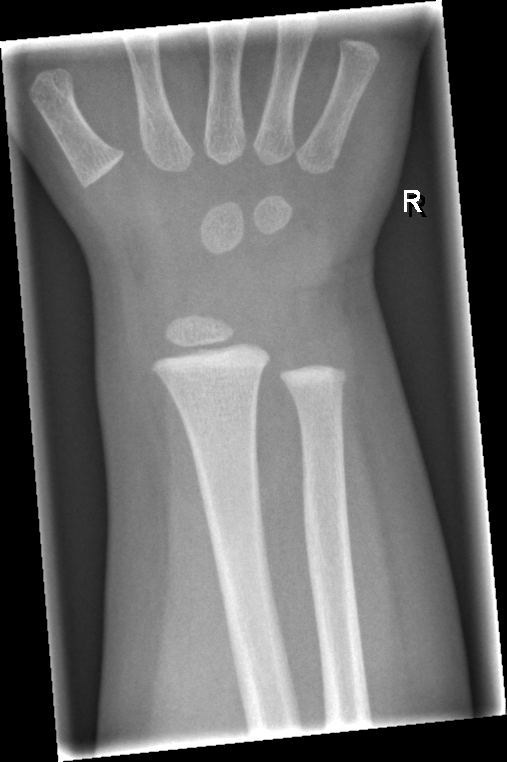

PA view; Rt wrist X-ray; presentation radiograph; detector: Siemens; image size 507x762.
bone fracture: none labeled